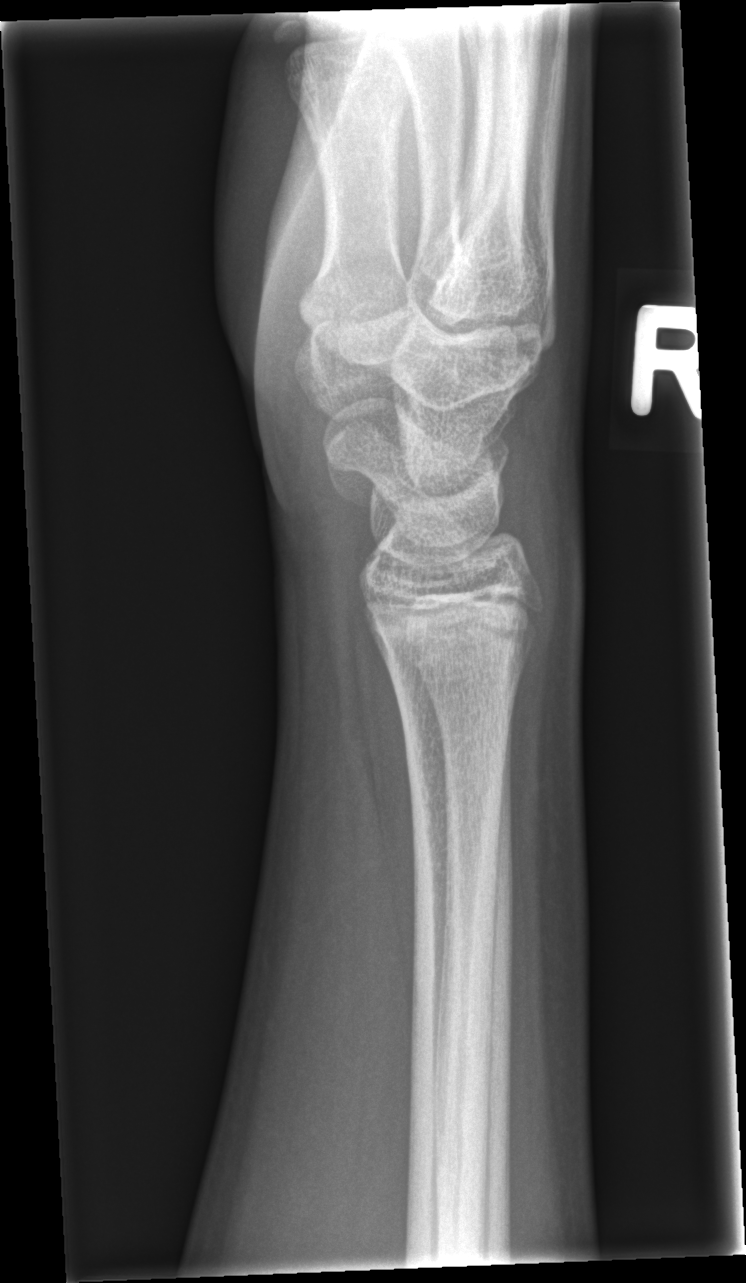 R pediatric wrist radiograph | lat view | 14.6-year-old boy | presentation radiograph | findings marked uncertain by the reading radiologist
Fx: none.